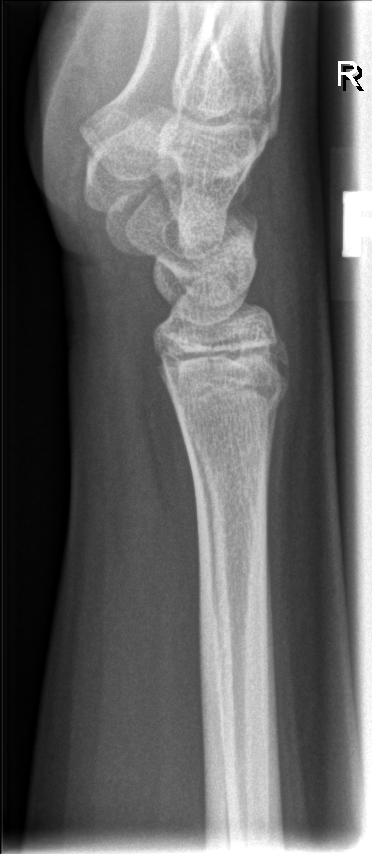
Right wrist plain radiograph of the wrist; lateral view; detector: Siemens.
Q: Locate any fractures.
A: One bone fracture at [x1=170, y1=379, x2=289, y2=435]
Q: What is the AO/OTA classification?
A: AO/OTA classification: 23r-M/2.1